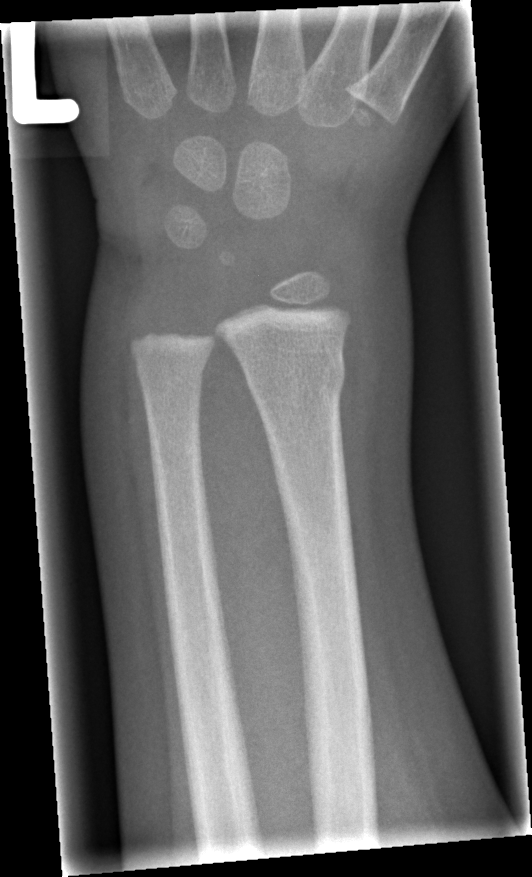
Posteroanterior projection · Lt wrist XR · 3.9-year-old male · 532 x 877 px —
Fracture: (242, 348, 347, 404) (135, 355, 211, 387).